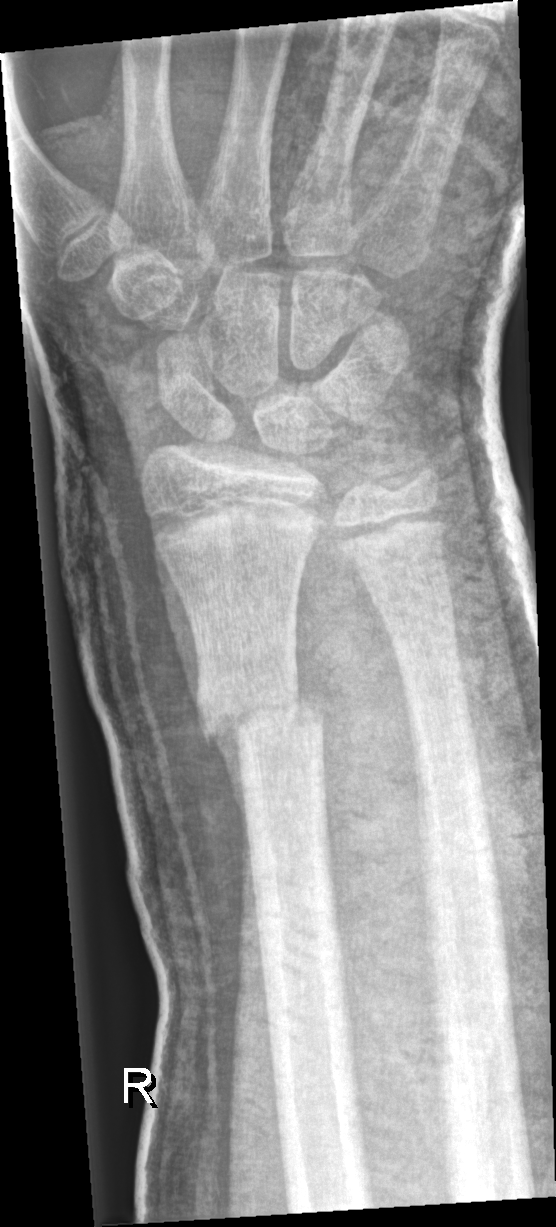
Frontal view; right wrist plain film; girl, 9.5 yo; follow-up; cast in situ.
Fracture classified AO/OTA 23r-M/3.1; 23u-M/2.1. Bone fractures — bbox(191, 687, 329, 753), bbox(374, 571, 461, 660).